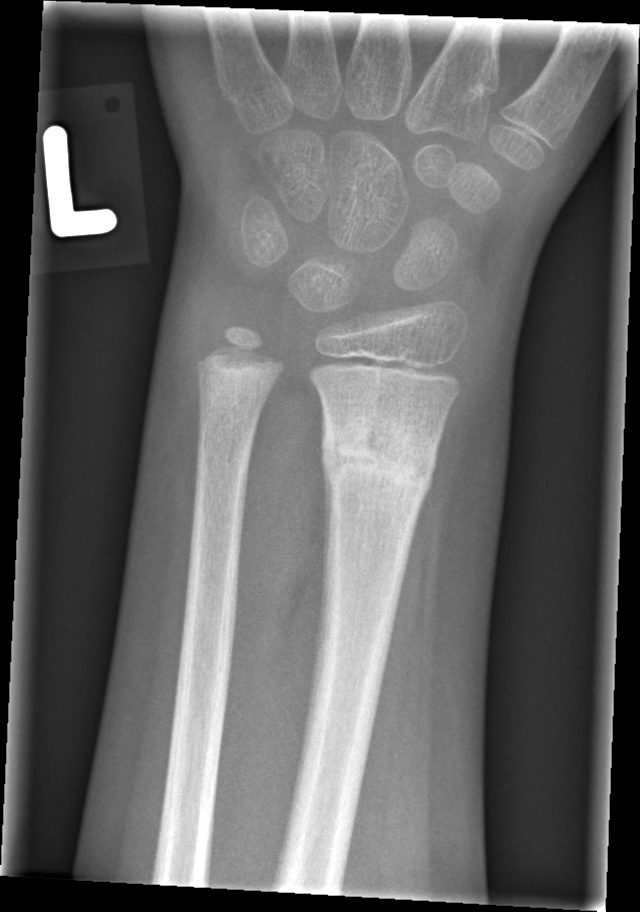

Lt wrist radiograph, AP view, 6.6-year-old male, 640 x 912 px —
# bounding boxes in image-pixel xyxy
fracture: [x1=316, y1=411, x2=442, y2=512]; [x1=198, y1=352, x2=285, y2=417]